Posteroanterior projection | R wrist X-ray | 502 x 764 px —
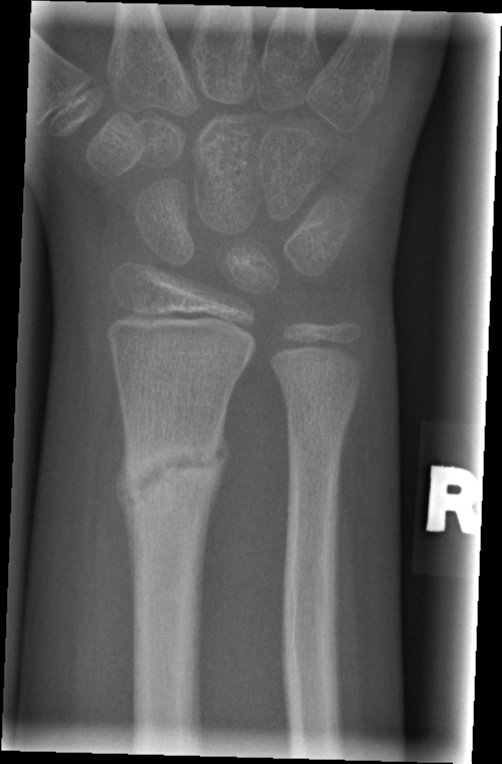
Fracture: 2 @ bbox(116, 427, 226, 514), bbox(279, 379, 359, 439)
Osteopenia: present
AO classification: 23r-M/3.1; 23u-M/2.1
Periosteal reaction: bbox(114, 438, 139, 611) bbox(209, 410, 232, 521)